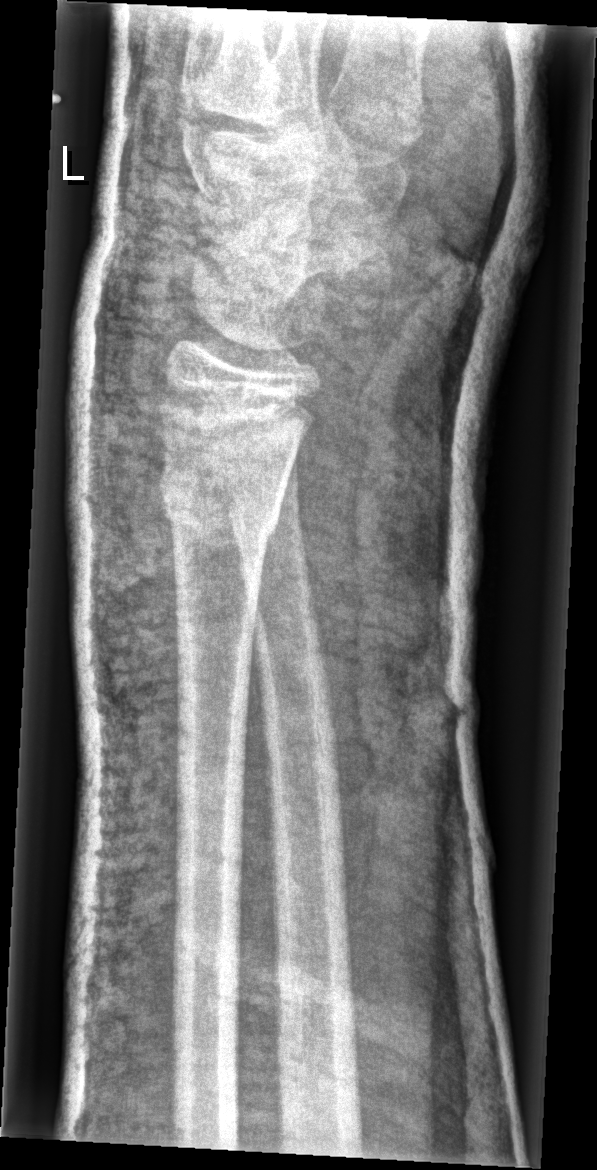 Lat view, L pediatric wrist radiograph, pediatric patient (male, age 13.5), subsequent exam, imaged through cast, image width 86.0 mm, 597x1170 —
(coordinates are [x1, y1, x2, y2] in image pixels)
Q: What is the AO/OTA classification?
A: Fracture classified AO/OTA 23r-M/3.1; 23u-E/7
Q: Fracture present?
A: Fx — (left=153, top=457, right=293, bottom=540)